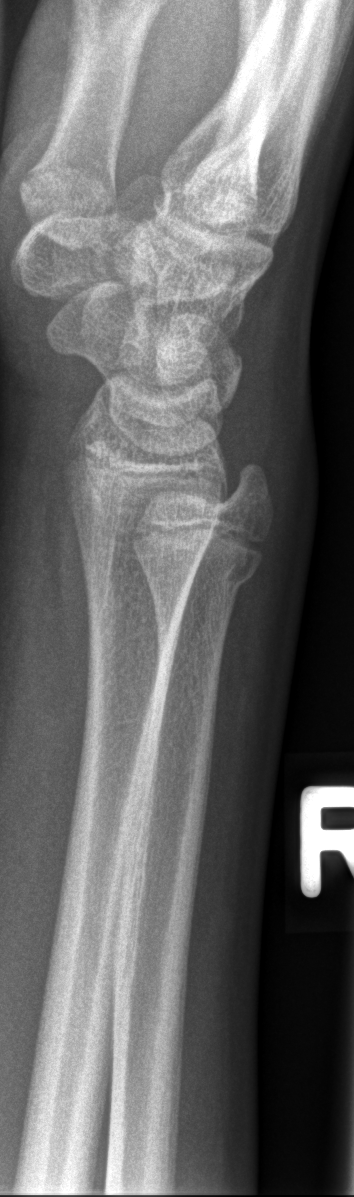
Rt wrist plain film · lateral view.
FINDINGS — Fracture classified AO/OTA 23u-M/2.1. Fracture identified at 138,536,266,605.